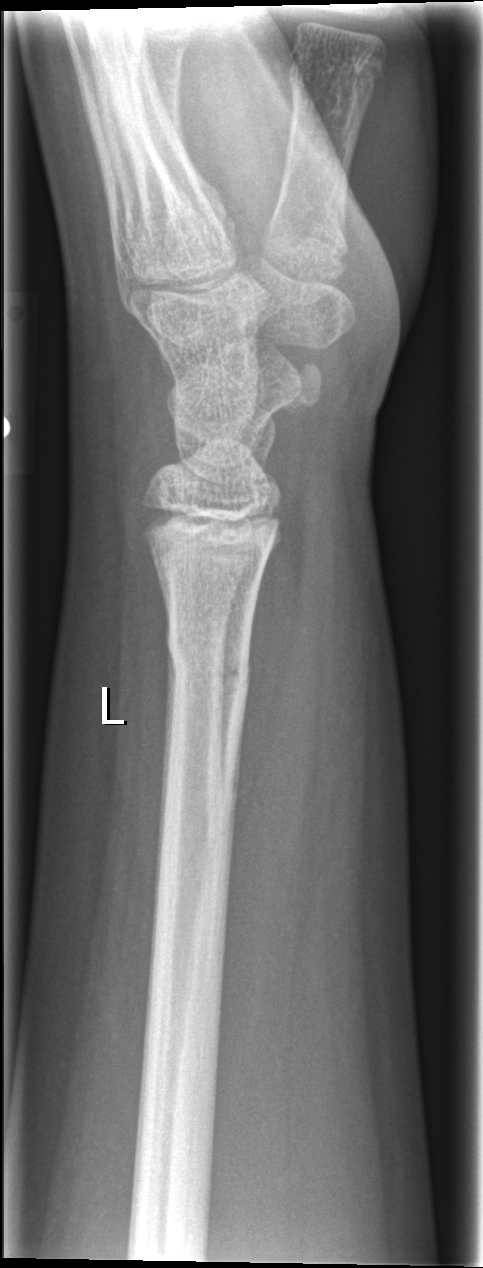 Lat projection | left wrist X-ray | acquired on Siemens
- Pixel coordinates, top-left origin, xyxy.
- Bone fracture: (left=161, top=624, right=254, bottom=694).